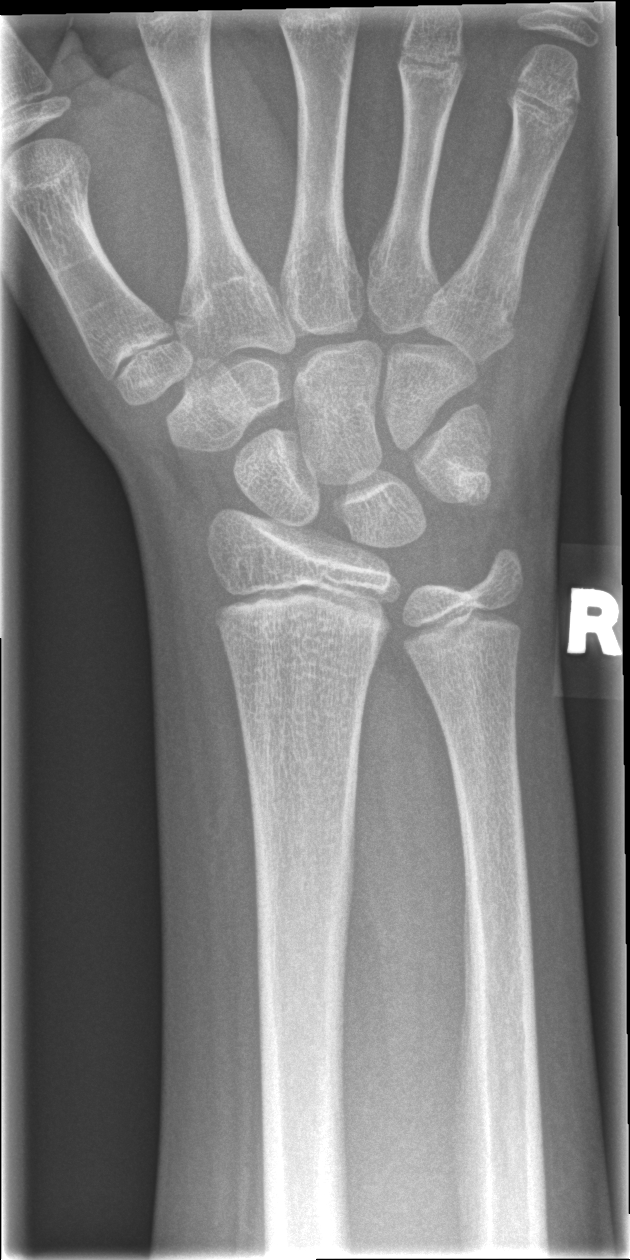 Right wrist XR · PA/AP · age 13.7 y, male · index exam:
No fracture bounding box.